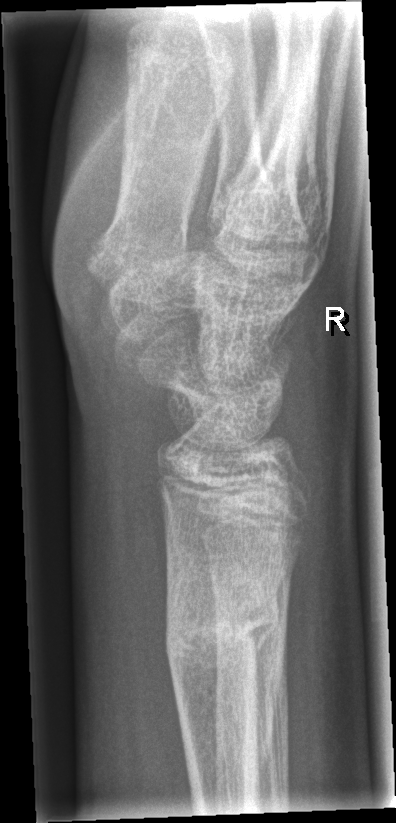

R wrist plain film | lateral view | pediatric patient (boy, age 13.8) —
Q: Any fracture seen?
A: One Fx at (left=159, top=586, right=285, bottom=699)
Q: What is the AO/OTA classification?
A: Fracture classified AO/OTA 23-M/3.1; 23u-E/7